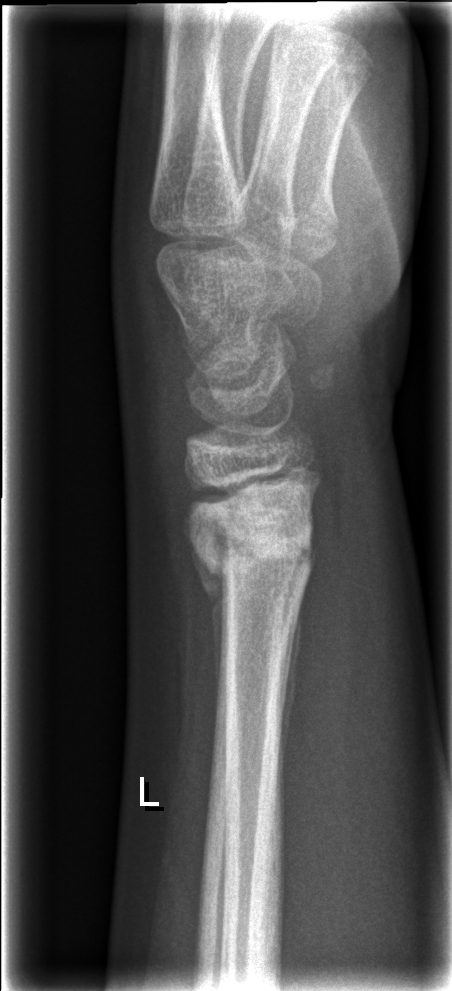
Left plain radiograph of the wrist | lat | pediatric patient (boy, age 12.1).
Osteopenia = present
AO classification = 23r-M/3.1
Bone fracture = <182,462>-<324,595>
Periosteal new bone = <191,540>-<228,697>, <276,584>-<302,758>